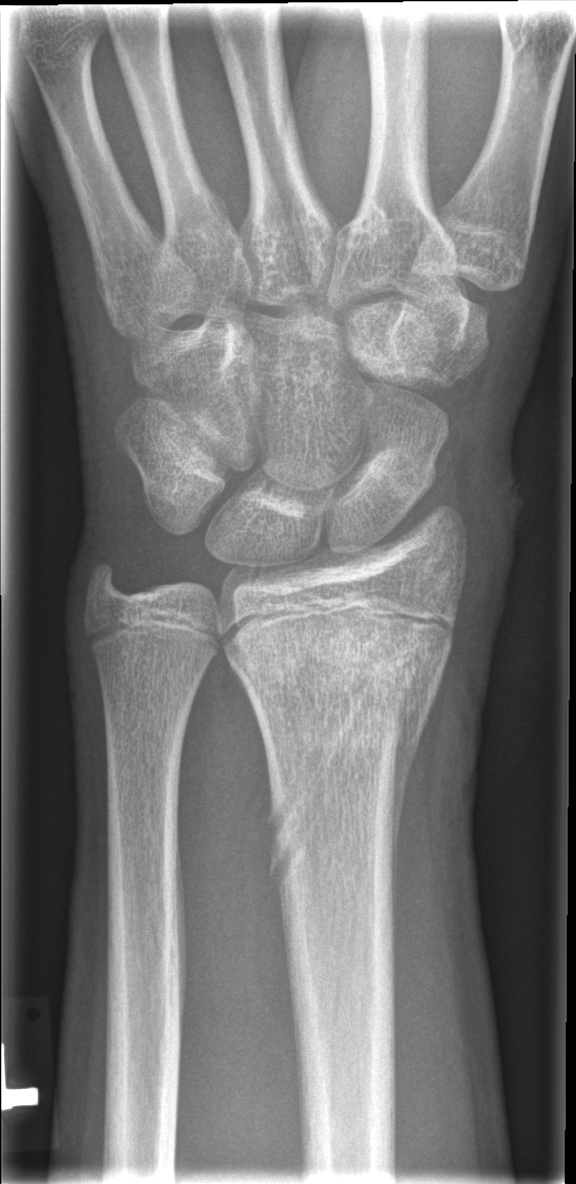
Left plain radiograph of the wrist · PA view —
Findings: Bone variant: 260,682,376,896. Fracture: 232,597,456,713. Osteopenic. Periosteal new bone: 390,722,421,935.